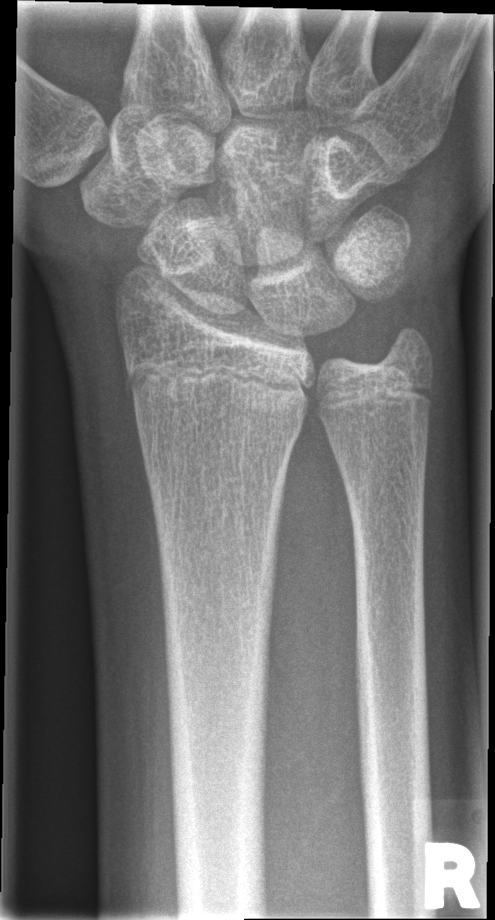 R wrist X-ray, AP
No fracture labeled.